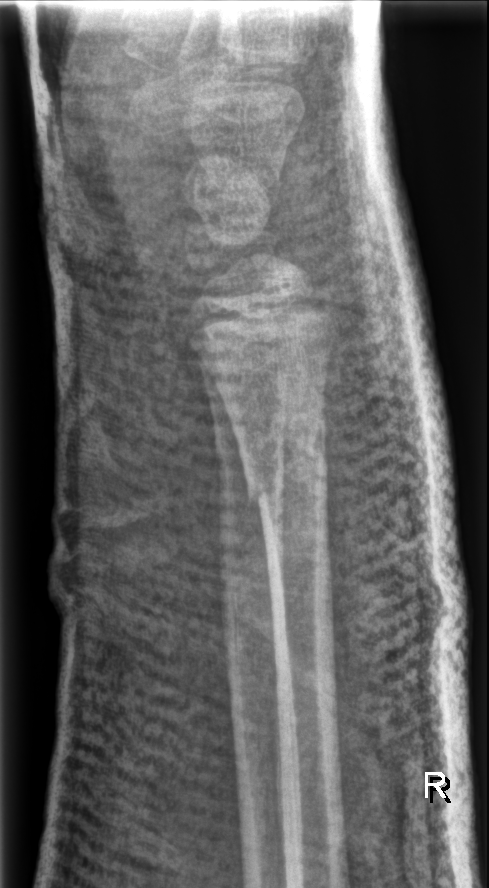

Right wrist X-ray; lat view; 9.6-year-old boy
Bounding boxes in image-pixel xyxy.
Fx identified at [239, 404, 332, 517].
AO/OTA classification: 23r-M/3.1; 23u-M/2.1.